Lat projection | Lt plain radiograph of the wrist | pediatric patient (male, age 3.6) | image 90.0 mm wide

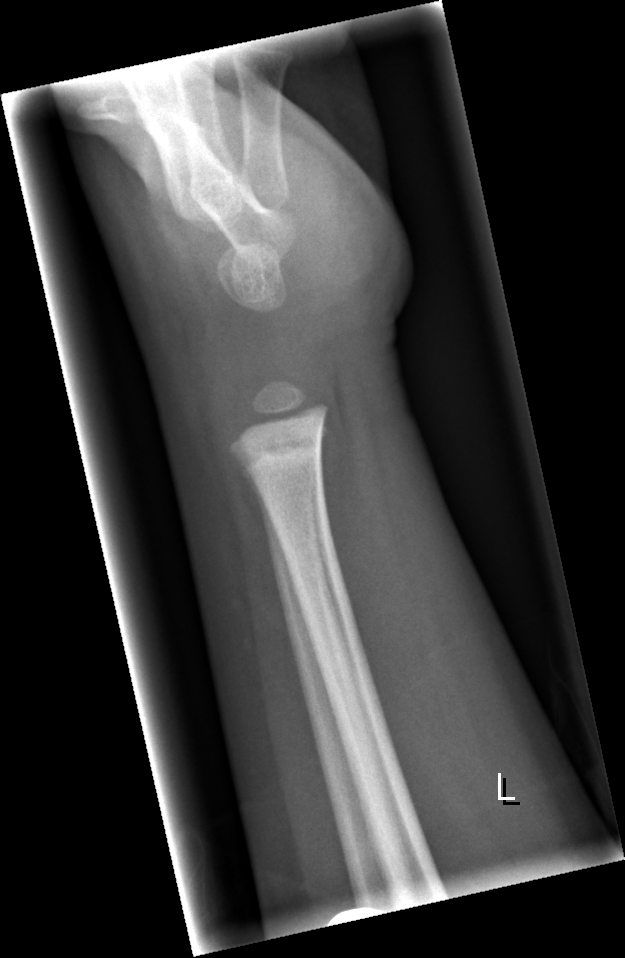
- No fracture labeled.